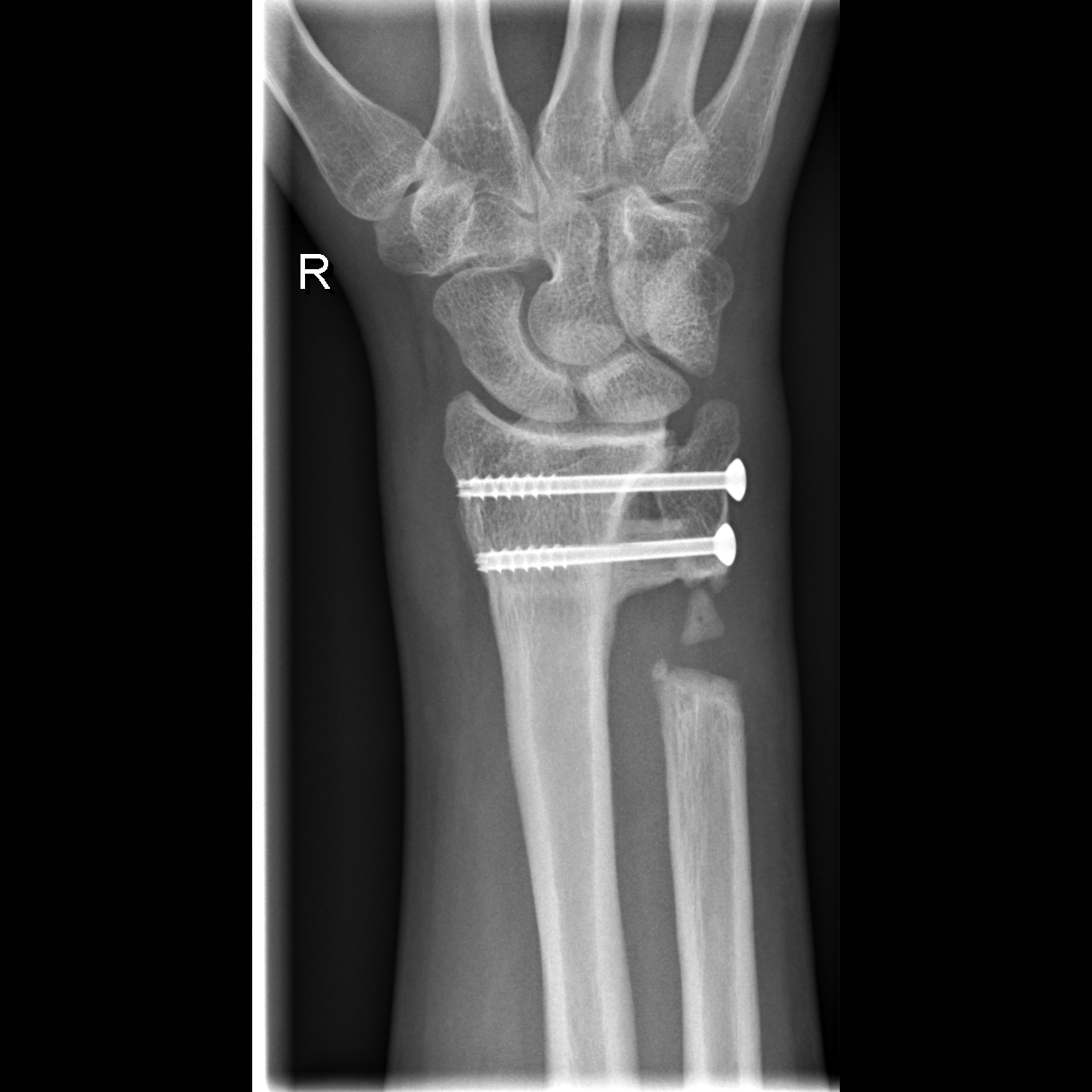 PA view; R wrist X-ray; acquired on Agfa:
Bone anomaly: [x1=614, y1=485, x2=750, y2=710]
Bone fracture: none labeled
Metallic implant: 2 @ [x1=468, y1=521, x2=738, y2=575]; [x1=451, y1=456, x2=749, y2=504]